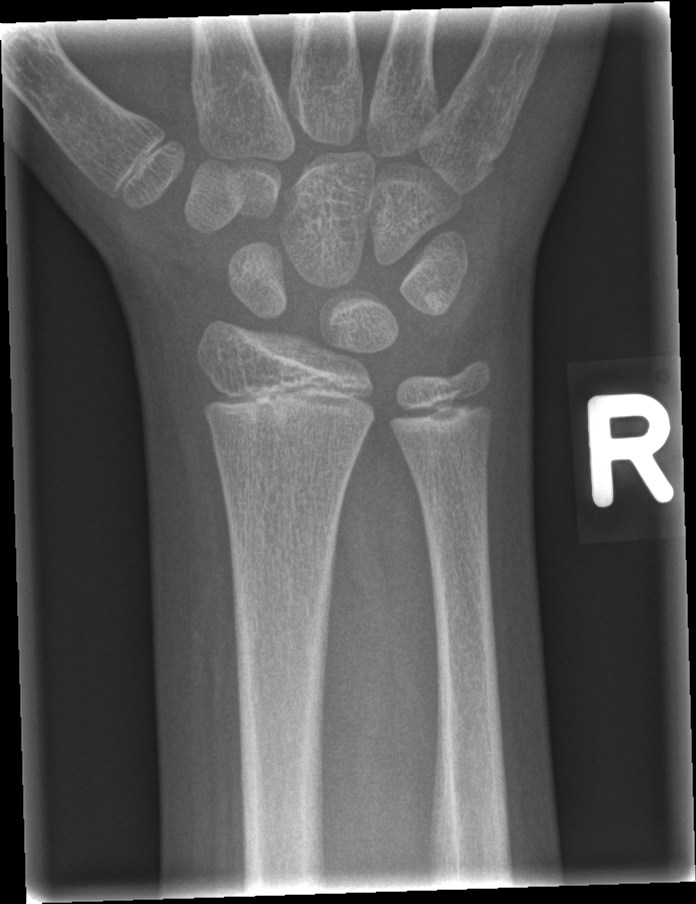
Frontal view | right wrist plain film | pediatric patient (boy, age 9.8) | initial study | findings marked uncertain by the reading radiologist.
Fx: present but not clearly seen in this view.